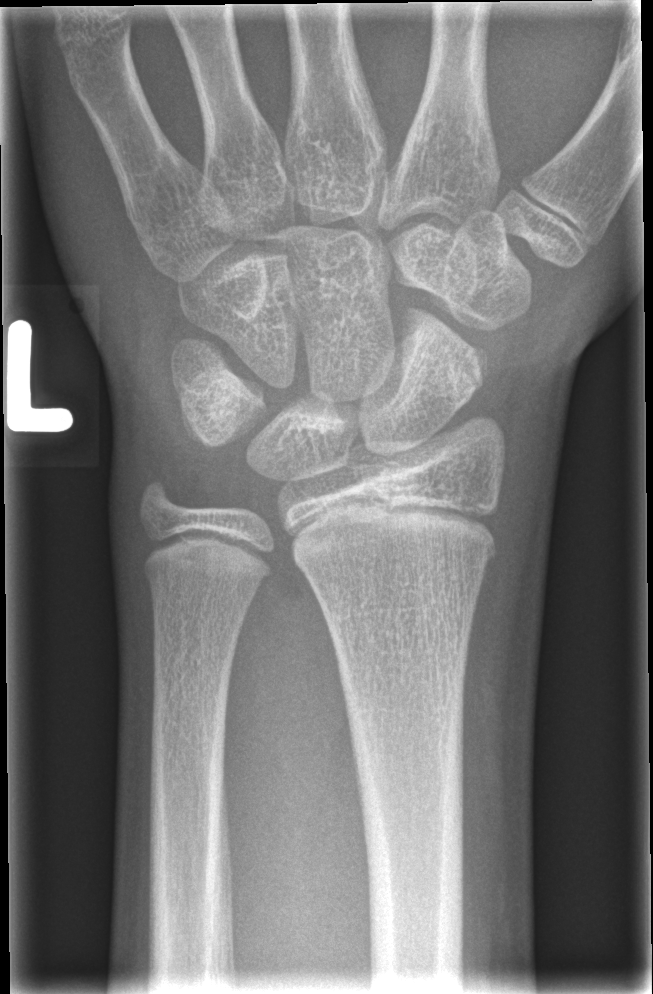

L plain radiograph of the wrist; PA/AP view; 12.6-year-old male; image width 94.0 mm —
fracture: none labeled